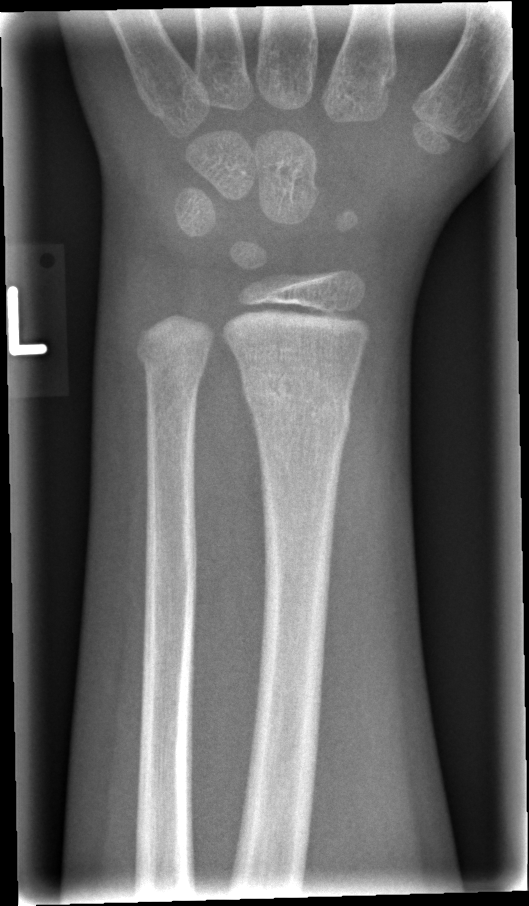 Lt plain radiograph of the wrist · posteroanterior projection · 5.7y M.
Fracture classified AO/OTA 23-M/2.1. Fx: <236,355>-<354,445>, <133,331>-<212,386>.